Rt plain radiograph of the wrist, PA/AP, 12.1-year-old male
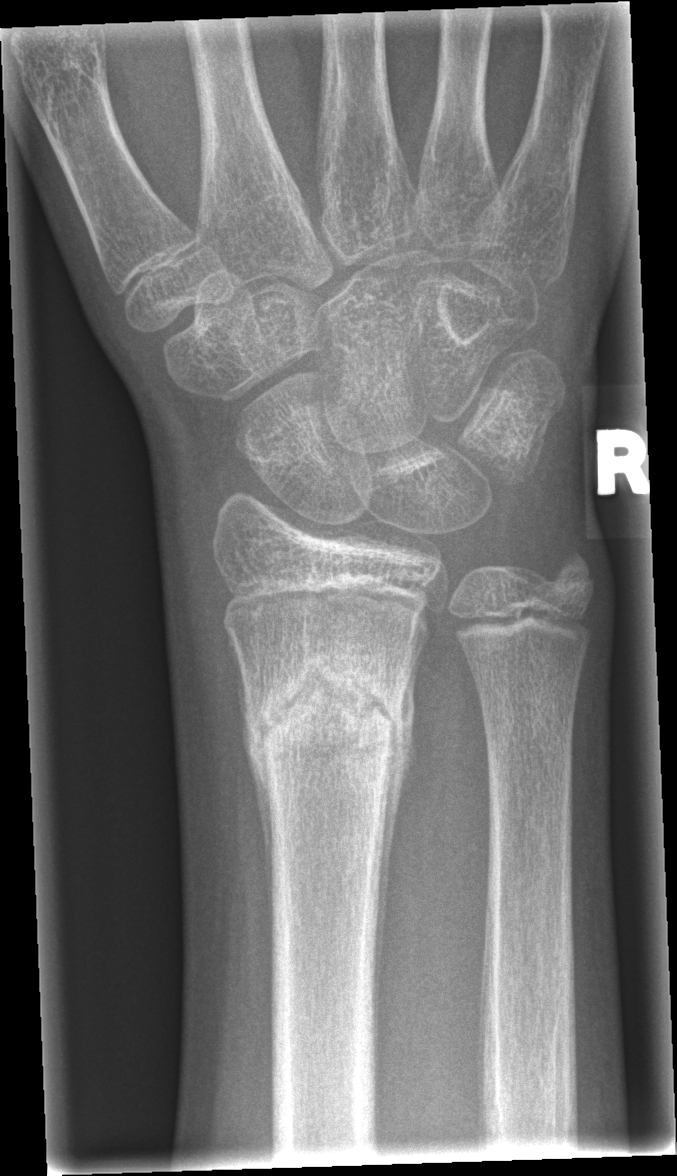 osteopenia = present
periosteal new bone = (372, 646, 421, 1072); (227, 630, 278, 934)
AO/OTA = 23r-M/3.1; 23u-E/7
bone fracture = 2 @ (241, 641, 411, 788); (528, 541, 601, 604)